Lateral view; left wrist XR: 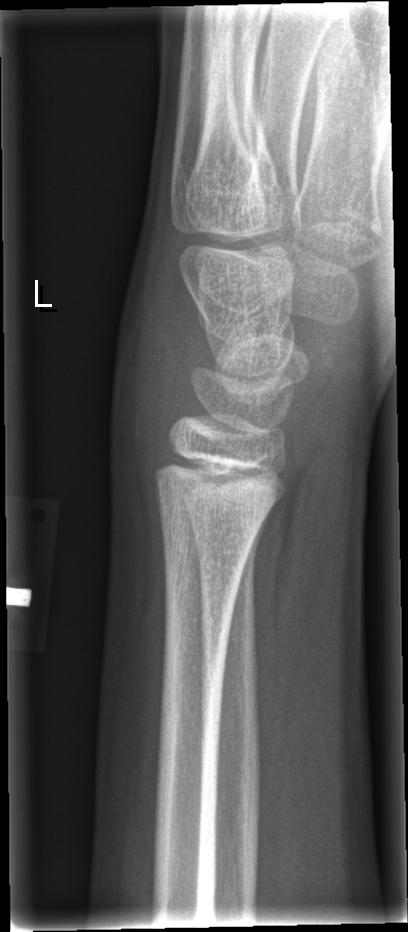

Soft tissue abnormality = (106, 269, 195, 542)
Fx = none labeled